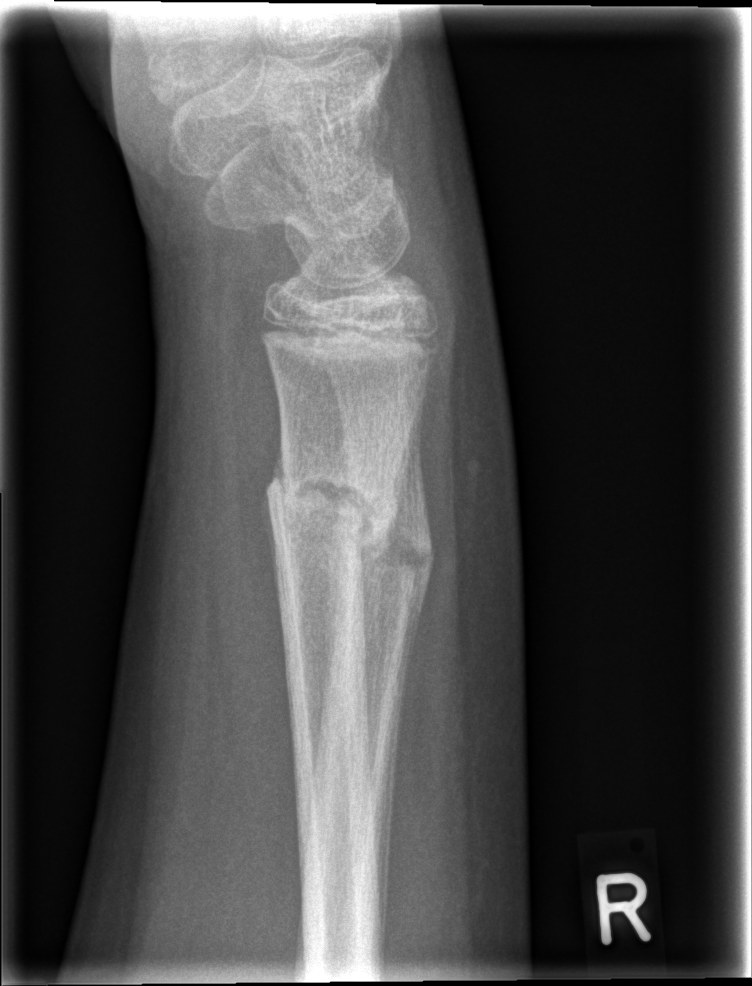

Rt wrist XR | lat projection.
Bounding boxes in image-pixel xyxy.
Periosteal reaction identified at <258,490>-<284,652> <269,428>-<288,494>.
Fx identified at <262,447>-<393,566> <346,499>-<437,589>.
Osteopenic.